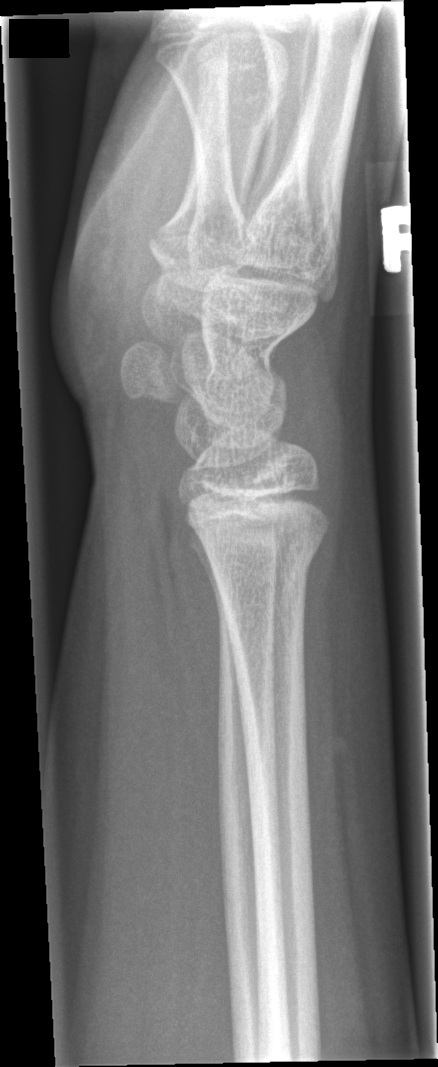

R wrist XR; lat view; 10.9y F
One bone fracture at (left=207, top=532, right=325, bottom=596).